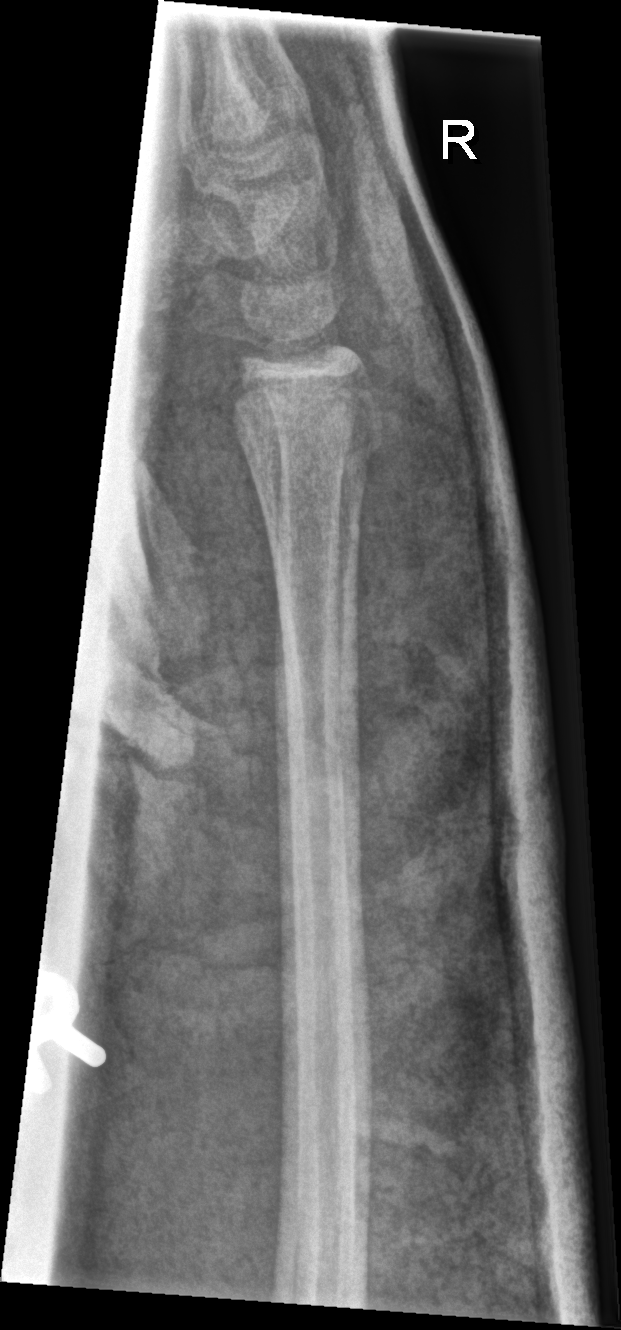 Right wrist XR, lateral projection, 9.7y F, cast present, Siemens.
Fracture identified at [x1=225, y1=372, x2=390, y2=477].